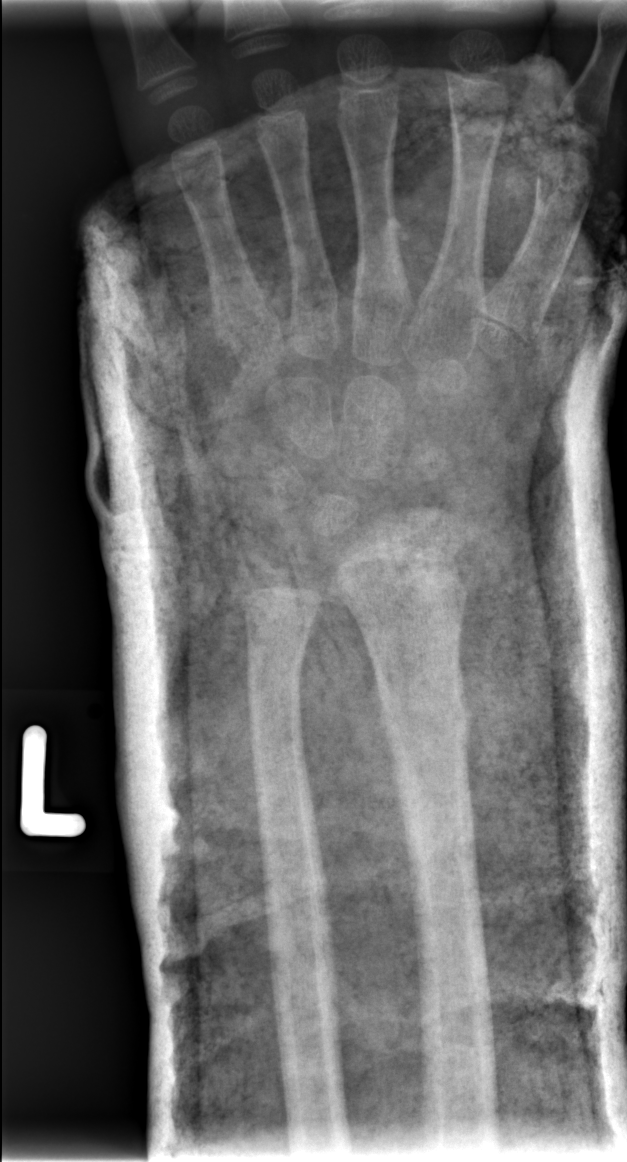
PA/AP projection; left wrist plain film; age 6.3 y, boy; subsequent exam; image width 90.3 mm.
AO/OTA: 23-M/2.1
bone fracture: 2 @ bbox(374, 665, 471, 772); bbox(244, 638, 309, 714)